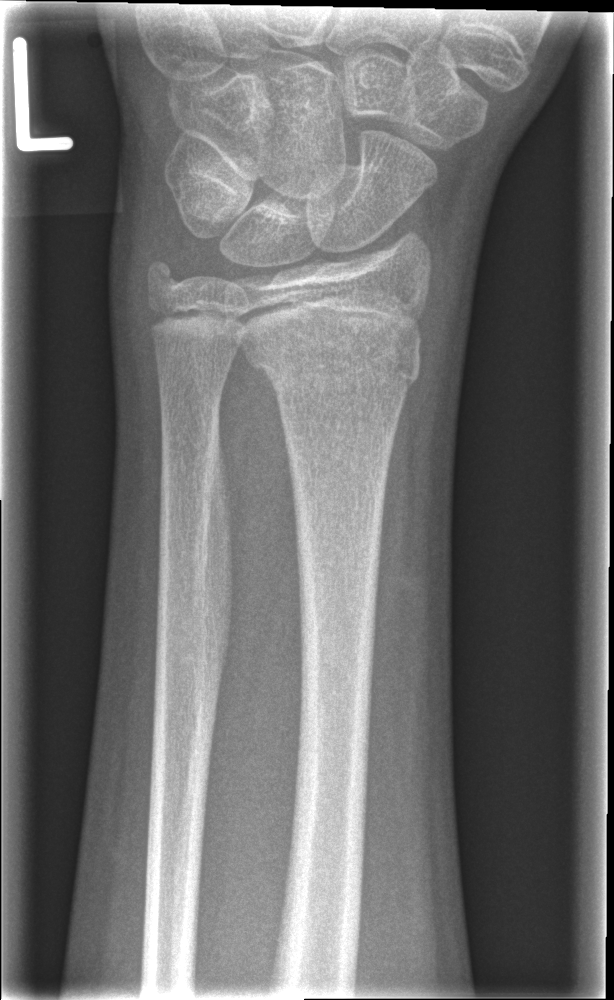

PA projection · Lt wrist X-ray
Fracture: 2 @ 244 330 424 399 | 137 250 189 305
AO classification: 23r-M/3.1; 23u-E/7